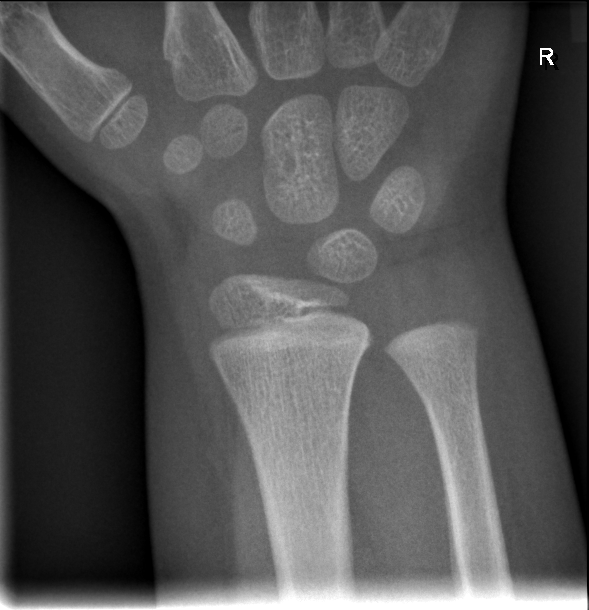 PA/AP projection | right wrist plain radiograph of the wrist | age 7 y, male | presentation radiograph | image width 84.8 mm | 589 by 610 pixels:
FINDINGS: No fracture bounding box.